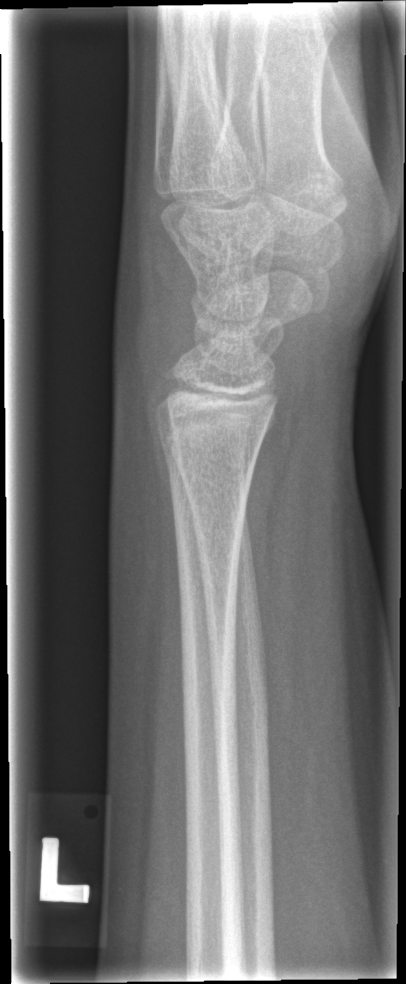 Left wrist plain film; lat view; female, 10.3 yo; acquired on Siemens
Fracture = none labeled